L plain radiograph of the wrist; posteroanterior projection; pediatric patient (boy, age 5.1) — 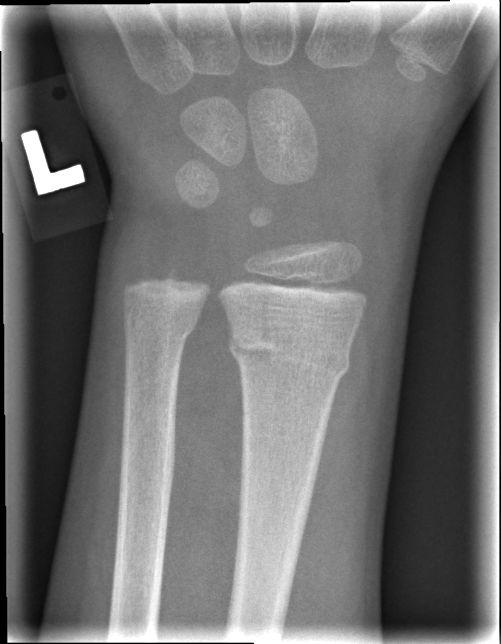
- AO code 23-M/2.1.
- Bone fractures — 224,320,353,382
  119,299,203,351.